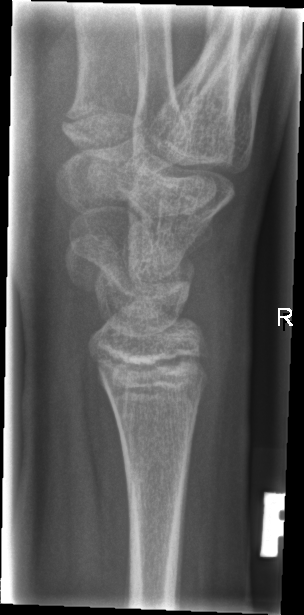
Rt wrist radiograph · lateral view · detector: Siemens
FINDINGS: No fracture labeled.